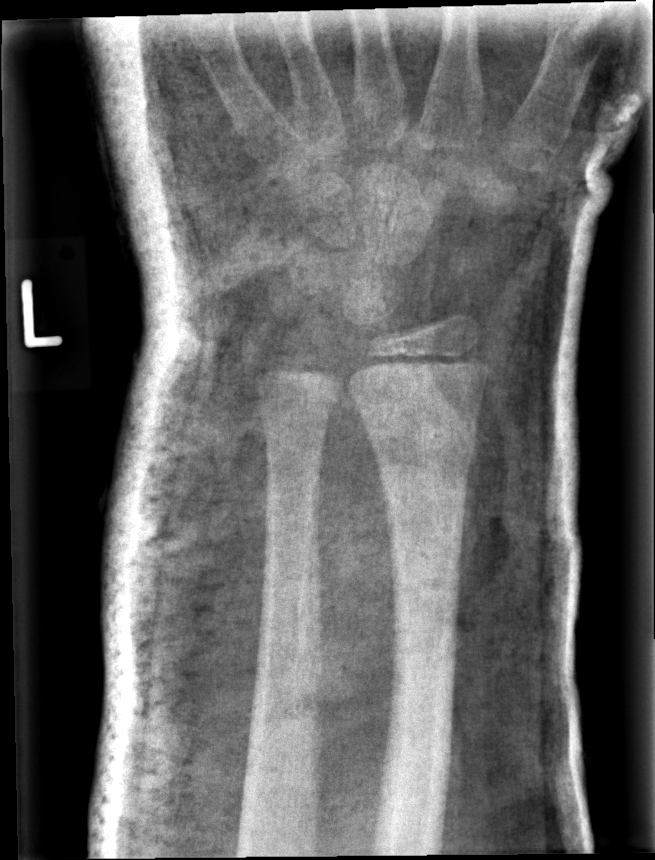

L plain radiograph of the wrist; AP; in cast
Findings: Fx: present but not clearly seen in this view. AO code 23r-M/3.1.